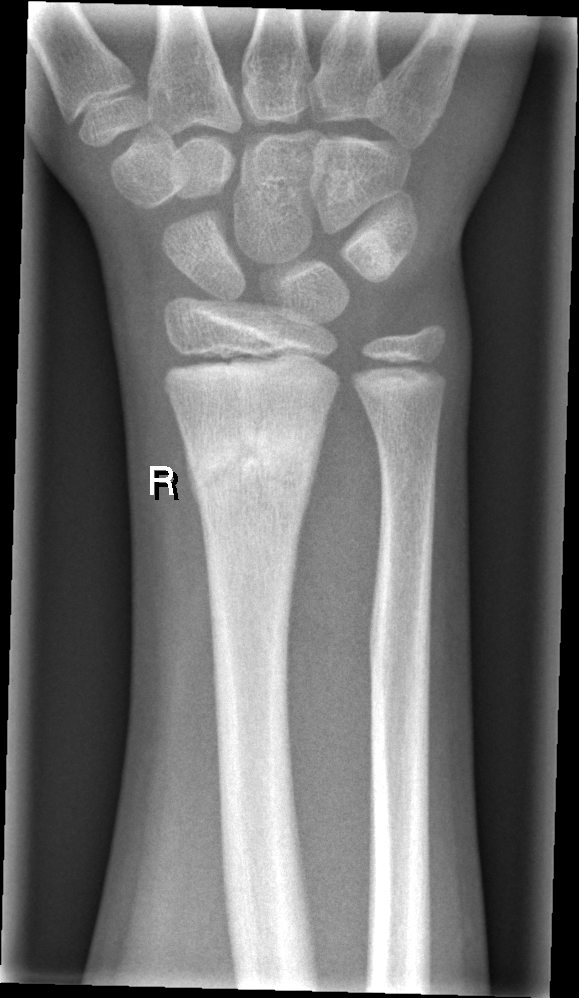

R wrist XR · PA/AP projection · subsequent exam:
Q: Any periosteal thickening?
A: Two periosteal new bone at (300, 406, 329, 525) (174, 409, 199, 516)
Q: AO code?
A: AO code 23r-M/2.1
Q: Locate any fractures.
A: One bone fracture at (185, 426, 323, 504)